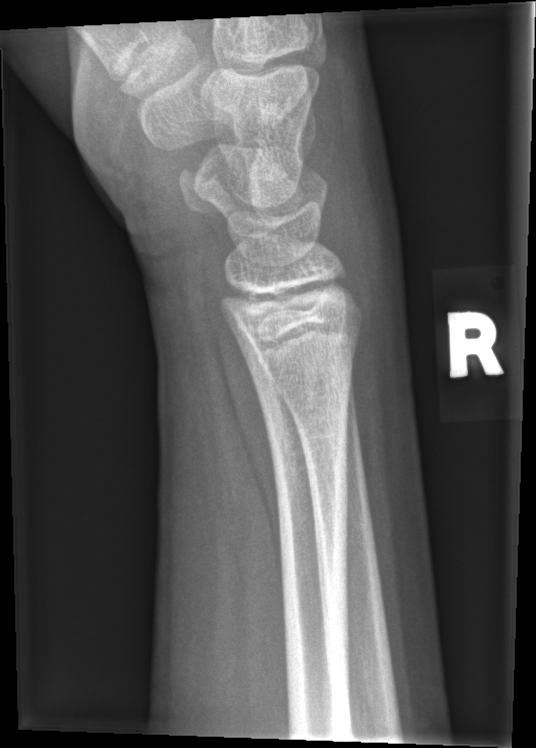 Right plain radiograph of the wrist · lat · pediatric patient (girl, age 10) —
No Fx annotated.